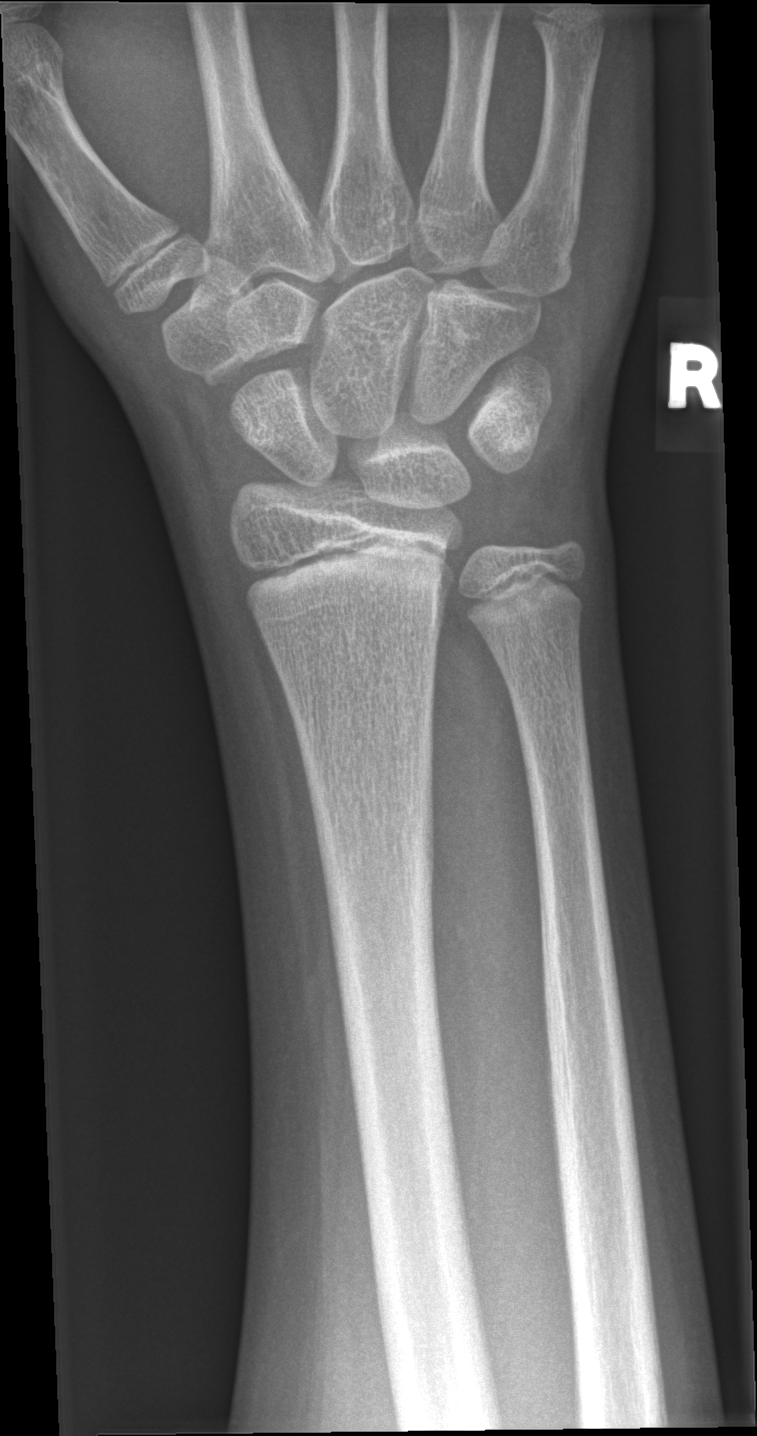 Right wrist X-ray · PA/AP · 12.8y M
Fx: none.